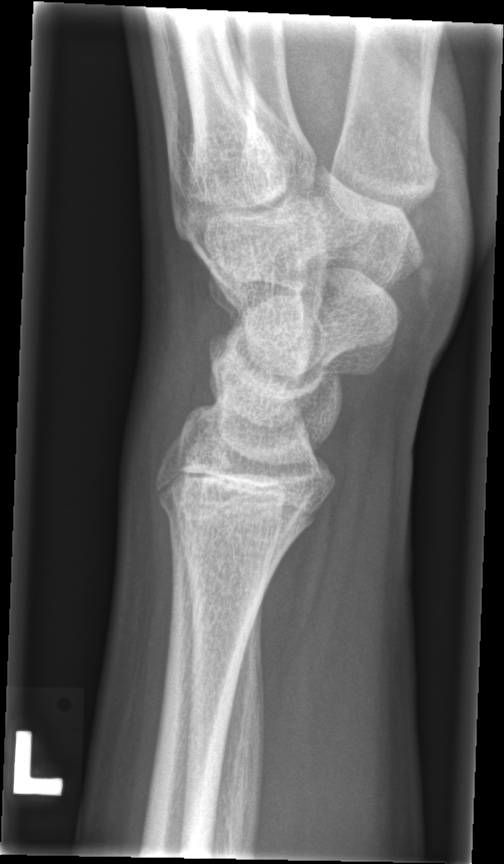

Lat projection, left wrist X-ray, pediatric patient (boy, age 16.1), initial study:
FINDINGS: (boxes as x1,y1,x2,y2 (top-left / bottom-right, pixel units)) Fx identified at (154, 478, 304, 539). AO/OTA classification: 23r-M/2.1.